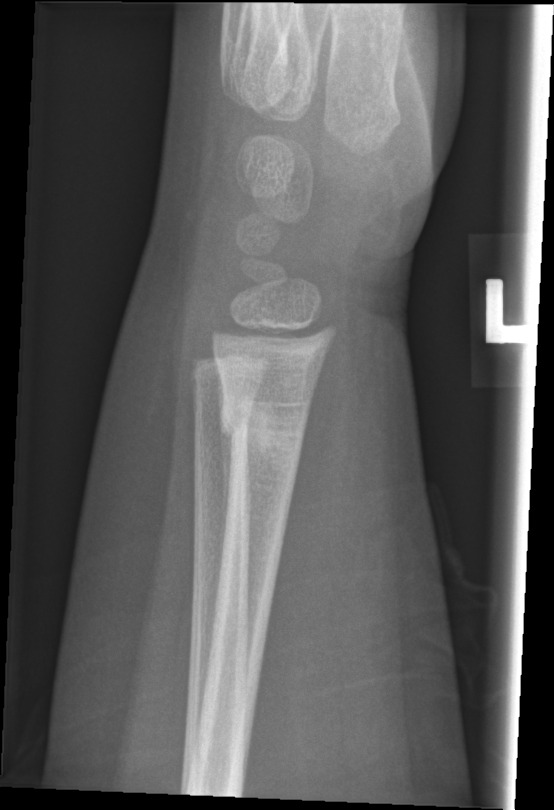

Lt wrist radiograph, lateral projection.
Decreased bone density (osteopenia). One bone fracture at bbox(216, 392, 306, 480). Periosteal thickening identified at bbox(219, 425, 235, 578).